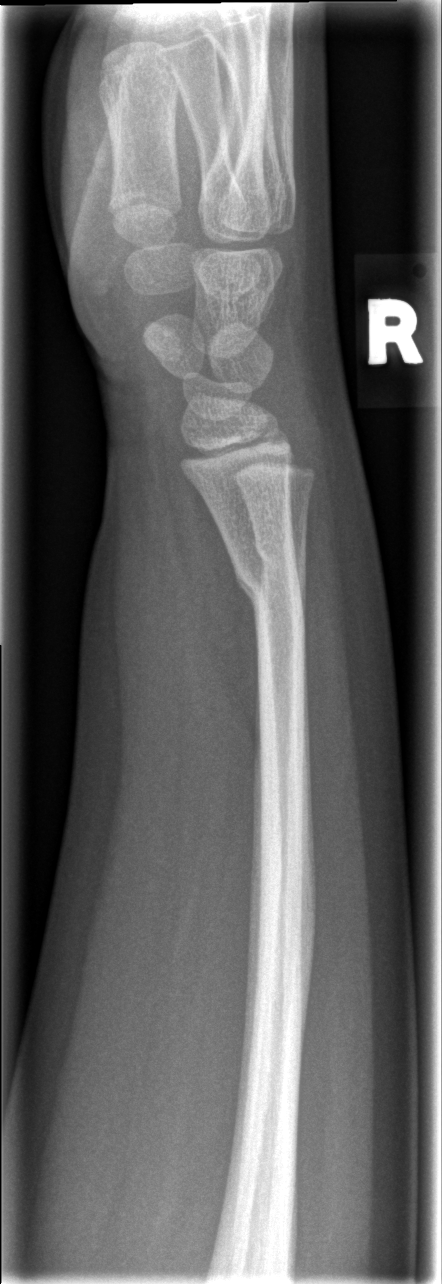 R pediatric wrist radiograph | lateral projection | 9.1y F | initial study:
(coordinates are [x1, y1, x2, y2] in image pixels)
Q: AO code?
A: AO code 23-M/2.1
Q: Pronator fat-pad sign?
A: One pronator sign at [161, 443, 264, 750]
Q: Locate any fractures.
A: Bone fractures — [228, 554, 309, 633] [251, 528, 311, 580]